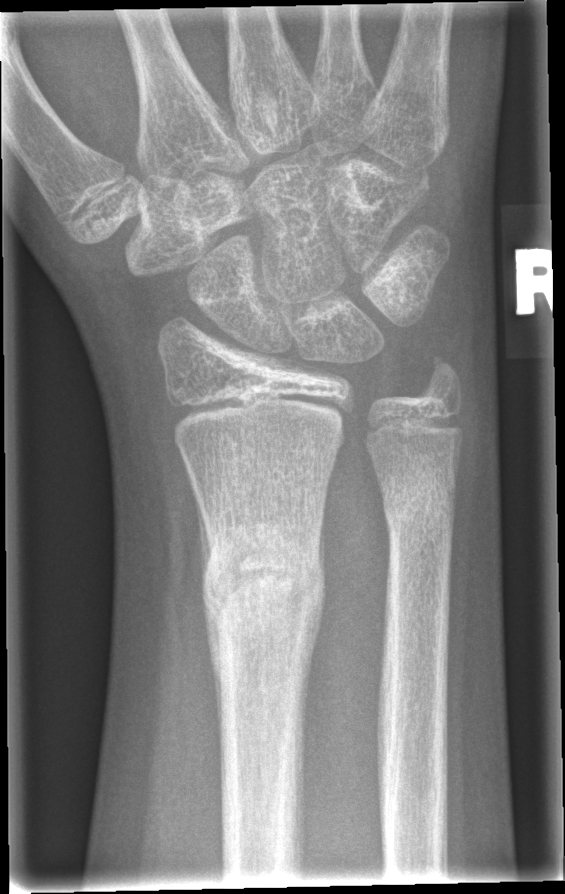 Right wrist radiograph, frontal view —
{"_coords": "coordinates are [x1, y1, x2, y2] in image pixels", "periostealreaction": "2 @ bbox(203, 612, 221, 725) bbox(196, 502, 210, 586)", "ao": "23-M/2.1; 23u-E/7", "fracture": "bbox(200, 525, 328, 649) bbox(378, 484, 459, 549) bbox(417, 349, 468, 400)"}